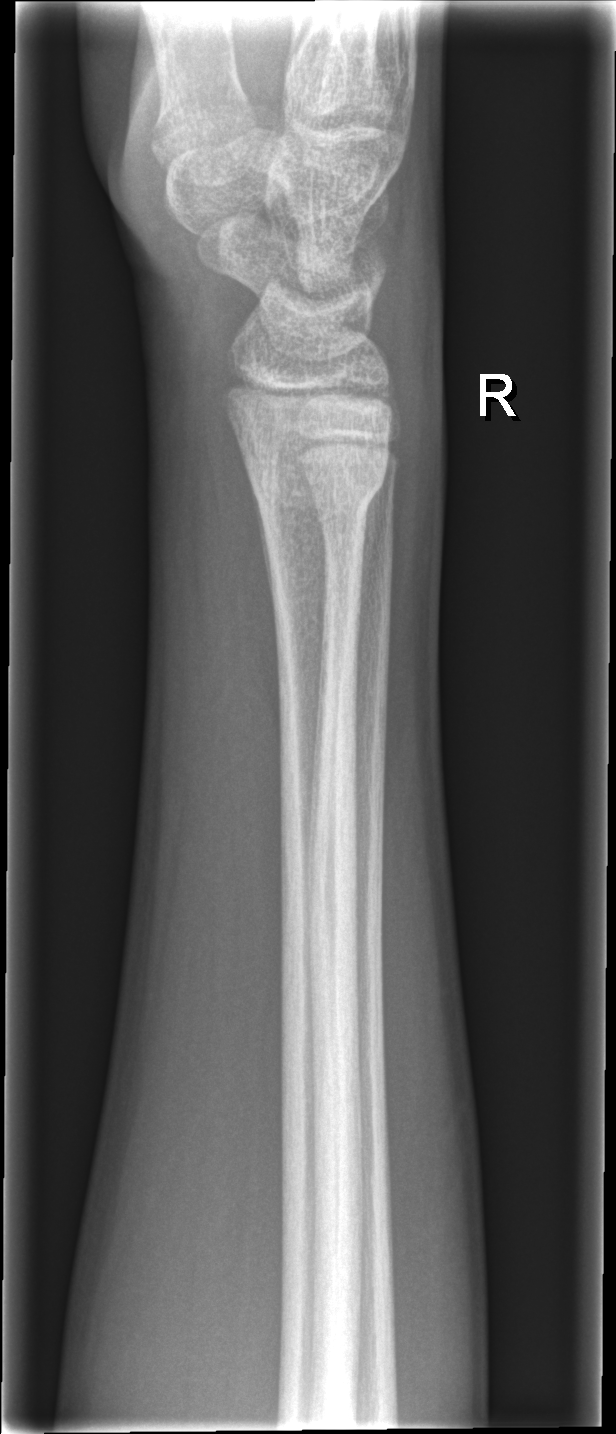
Right pediatric wrist radiograph · lat · 616 by 1434 pixels.
Findings: One fracture at bbox(240, 433, 391, 527).